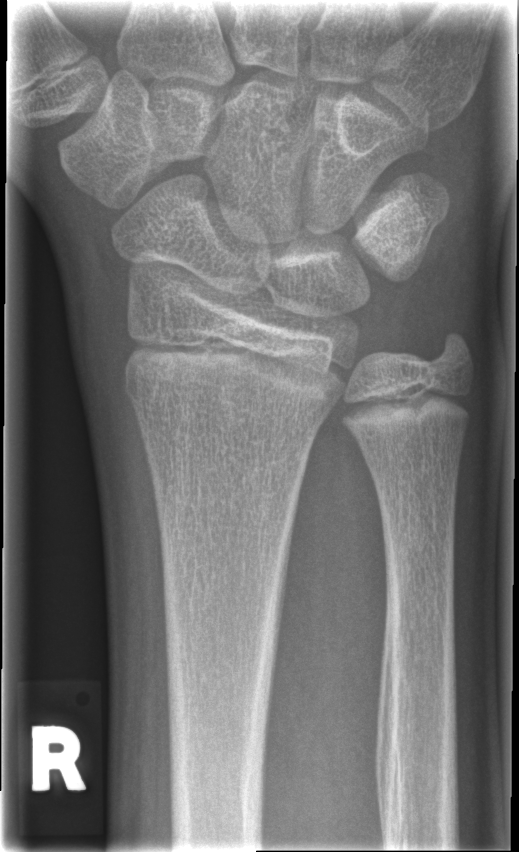 Rt wrist radiograph | PA/AP | 14.3y M | 519 by 852 pixels
FINDINGS — Fracture classified AO/OTA 23r-M/2.1. Fracture present, but no bounding box because it is not clearly seen in this view.